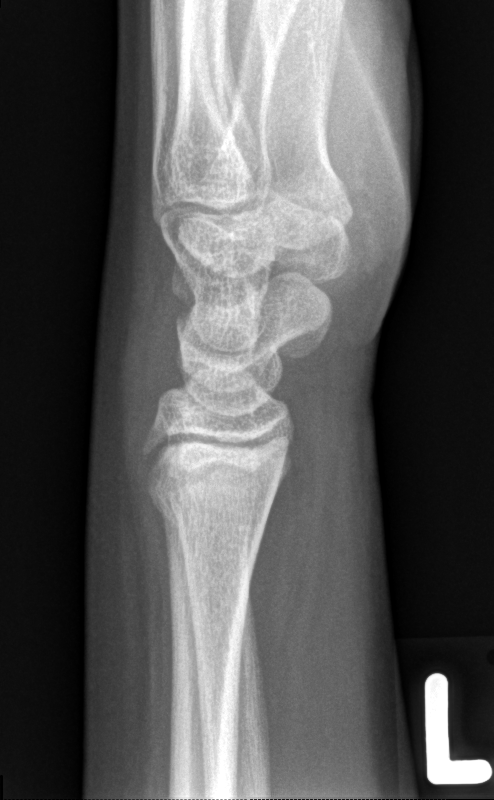

L wrist radiograph · lat projection · age 12.6 y, girl · 494 by 800 pixels.
* Coordinates are [x1, y1, x2, y2] in image pixels.
* Fracture classified AO/OTA 23r-M/2.1.
* One bone fracture at 146 467 280 543.